Left pediatric wrist radiograph · PA · pediatric patient (male, age 11.4) · index exam · Siemens · image 77.2 mm wide · 536 x 886 px
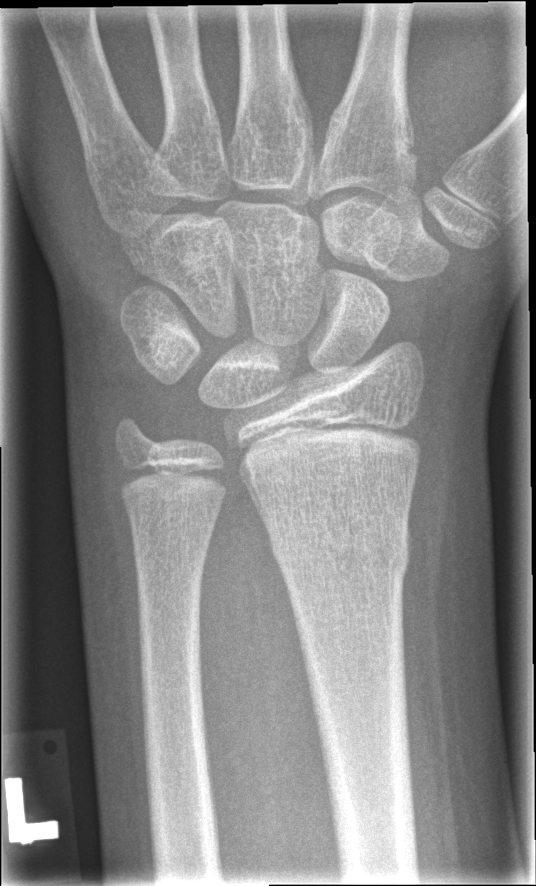
{"fracture": "1 @ <267,516>-<413,585>", "ao": "23r-M/2.1"}